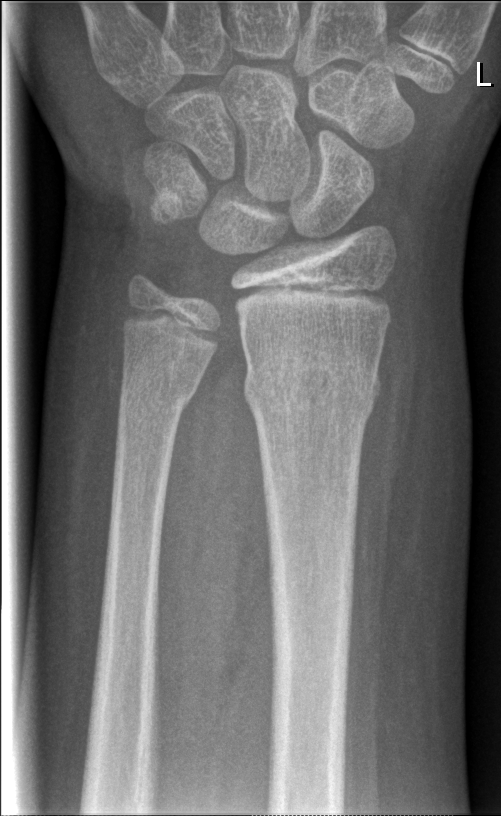
Posteroanterior projection · left pediatric wrist radiograph:
(pixel coordinates, top-left origin, xyxy)
Q: What is the AO/OTA classification?
A: AO/OTA classification: 23-M/2.1
Q: Any fracture seen?
A: Fx identified at (left=240, top=342, right=386, bottom=422); (left=114, top=366, right=201, bottom=423)